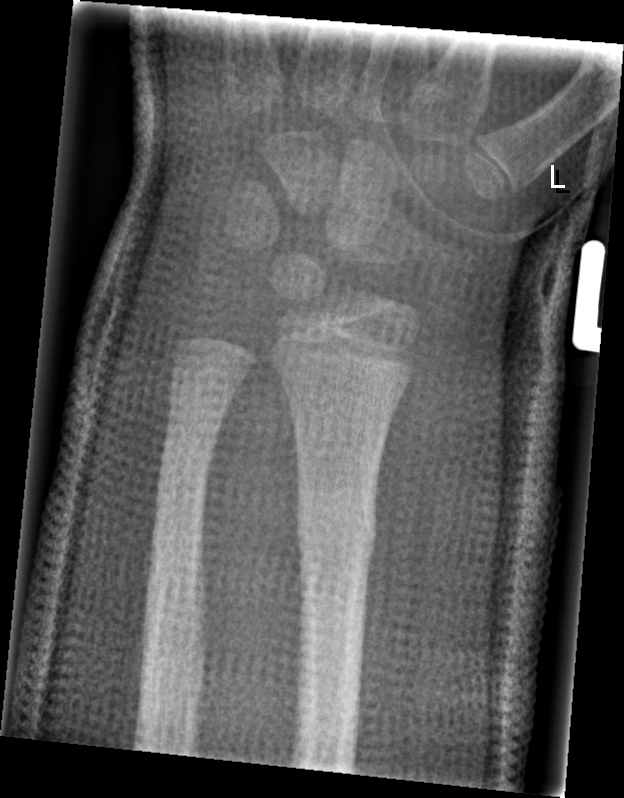

Lt wrist X-ray, AP, age 8.8 y, male, subsequent exam, image size 624x798 —
Pixel coordinates, top-left origin, xyxy. Fracture classified AO/OTA 23-M/2.1. One bone fracture at <292,494>-<380,578>.